Lt wrist radiograph · lateral projection · age 13.4 y, boy · presentation radiograph · 87.3 mm image width

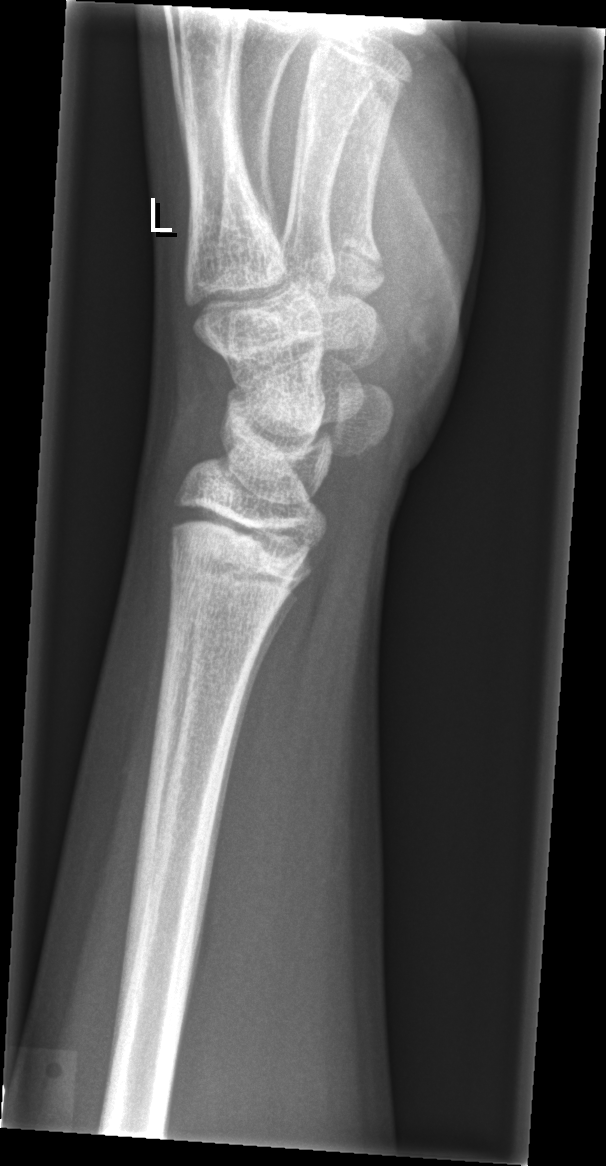
• Fracture: none labeled.